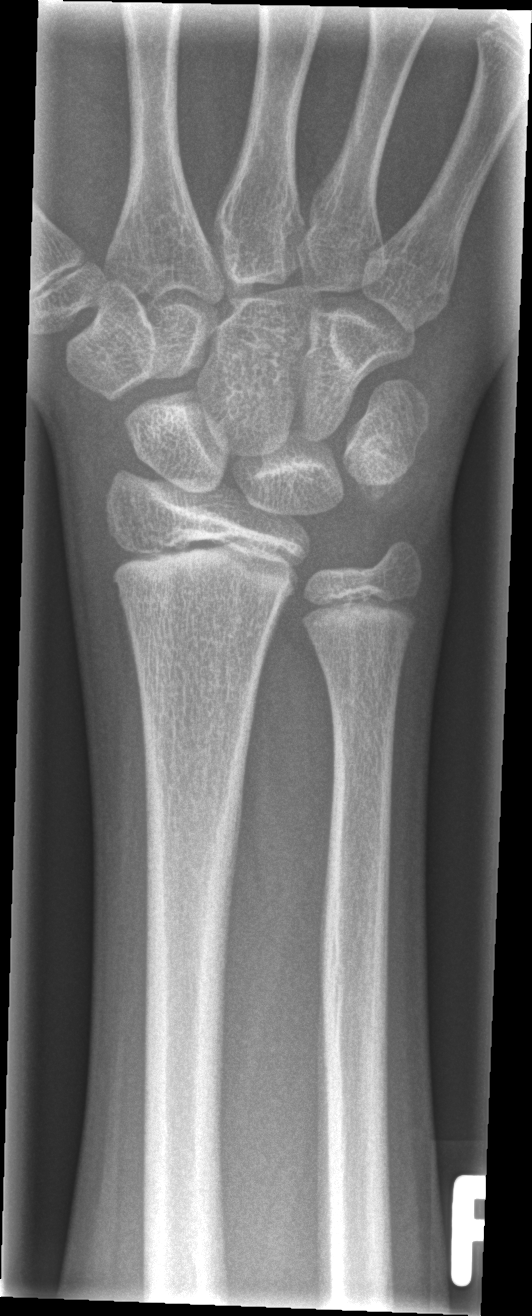
PA view · right wrist radiograph · 12.7y M —
Q: Any fracture seen?
A: No fracture labeled